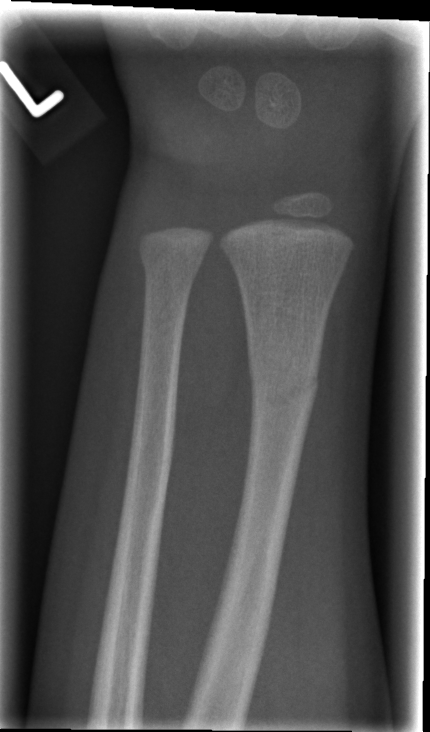 Lt wrist radiograph, frontal, pediatric patient (boy, age 3.4), presentation radiograph, acquired on Siemens
AO code = 23r-M/3.1; 23u-M/2.1
bone fracture = (left=247, top=358, right=322, bottom=421) (left=138, top=245, right=207, bottom=291)